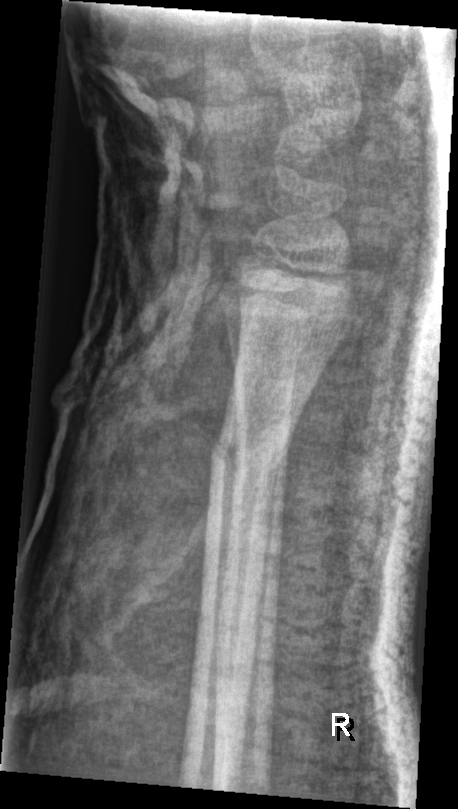
Right wrist radiograph · lat · subsequent exam · in cast —
(bounding boxes in image-pixel xyxy)
Fx = 1 @ [x1=206, y1=425, x2=294, y2=485]